Lt wrist radiograph; frontal; index exam; acquired on Siemens; 424 by 460 pixels.

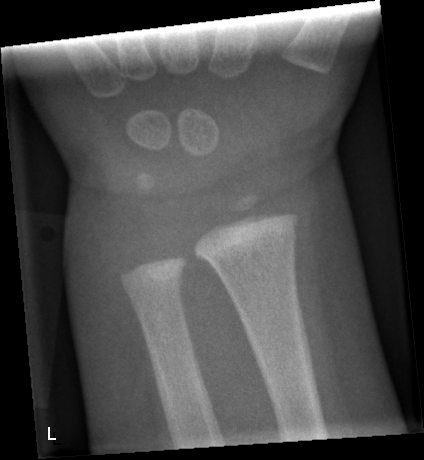
Fx = none labeled